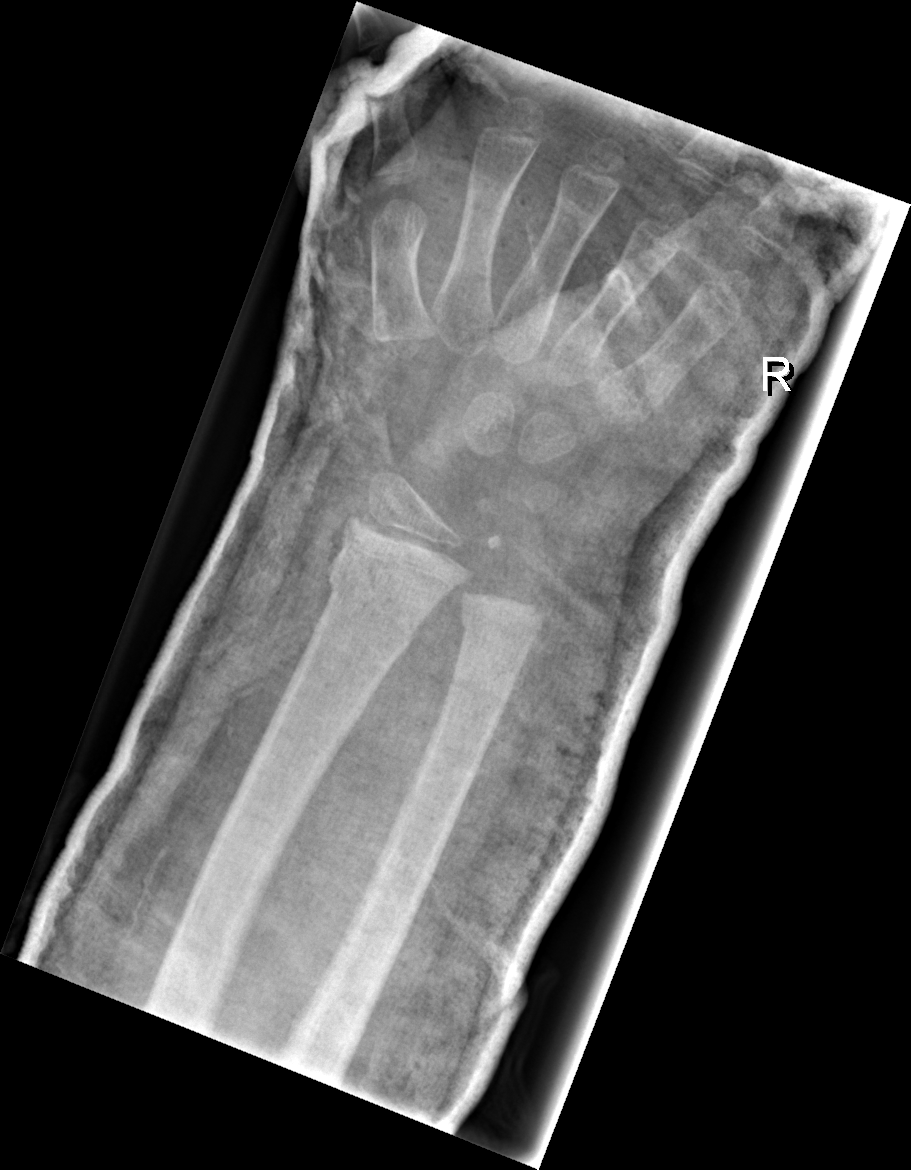
Right wrist pediatric wrist radiograph · AP view · boy, 3.7 yo · acquired on Siemens · 911x1170
{
  "ao": "23r-M/3.1; 23u-M/2.1",
  "fracture": "2 @ 323 548 424 645\n  455 604 541 665"
}